L pediatric wrist radiograph · lat view · 14.1y M · follow-up study · 528 x 830 px —

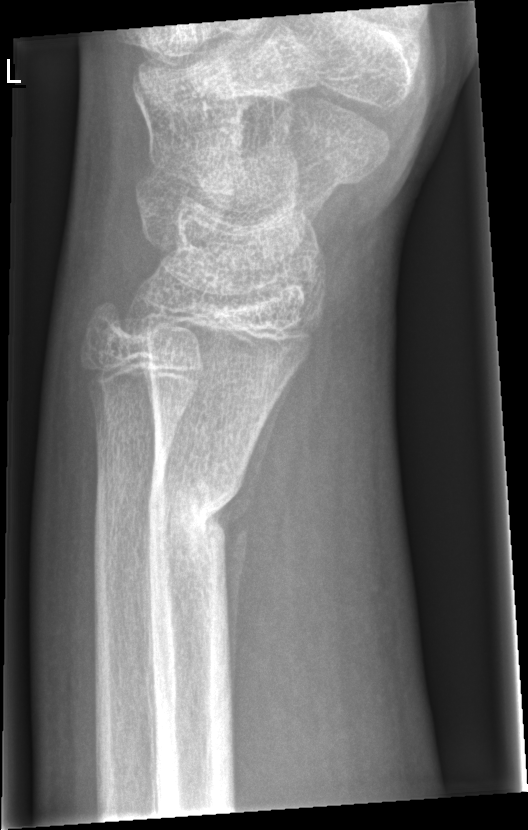

Bounding boxes in image-pixel xyxy. Decreased bone density (osteopenia). Fracture classified AO/OTA 23-M/2.1. One bone fracture at 143,469,243,549. Periosteal reaction identified at 205,361,303,706.